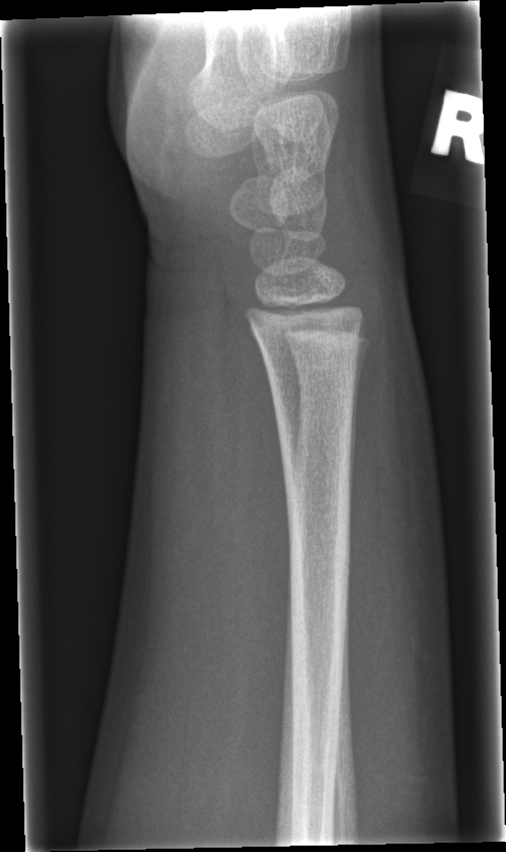
R pediatric wrist radiograph | lateral | pediatric patient (male, age 7.3):
Fx: none labeled